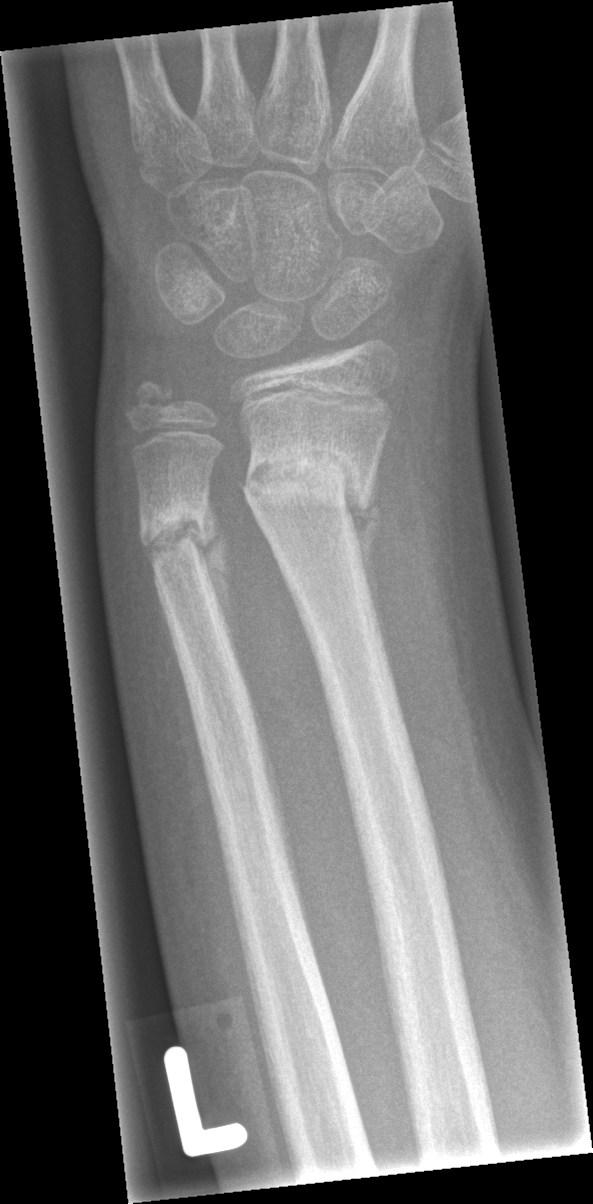

PA view · left wrist XR · 7.8y F · follow-up study · Siemens · 593 x 1204 px
- Periosteal new bone identified at [201, 516, 238, 653]; [358, 498, 383, 600].
- Fx identified at [237, 439, 374, 539]; [138, 498, 212, 574]; [119, 370, 183, 426].